Lat · L wrist X-ray · follow-up study.

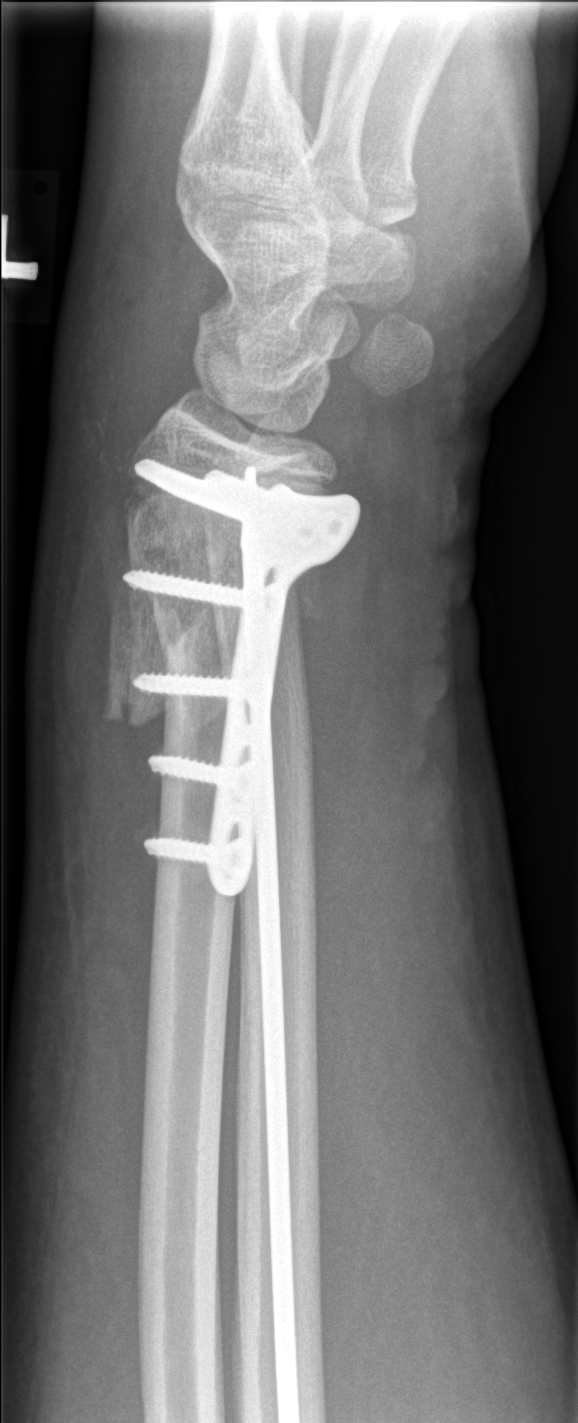
FINDINGS: Bone fracture — (left=99, top=459, right=342, bottom=736). Metallic implant identified at (left=129, top=463, right=357, bottom=894); (left=254, top=809, right=300, bottom=1422). AO/OTA classification: 23r-M/3.1; 23u-M/2.1.